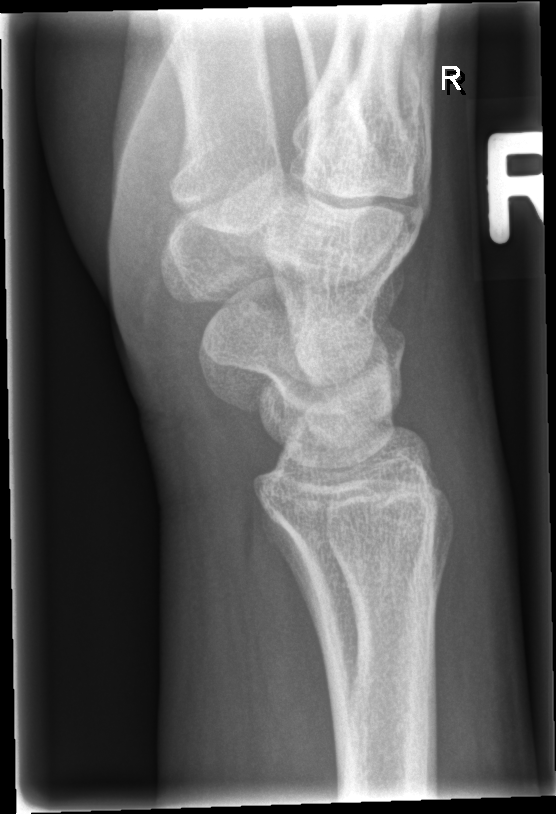
Right wrist plain film | lateral view | pediatric patient (boy, age 17.9) | presentation radiograph | 556x814 —
FINDINGS — No fracture annotation.